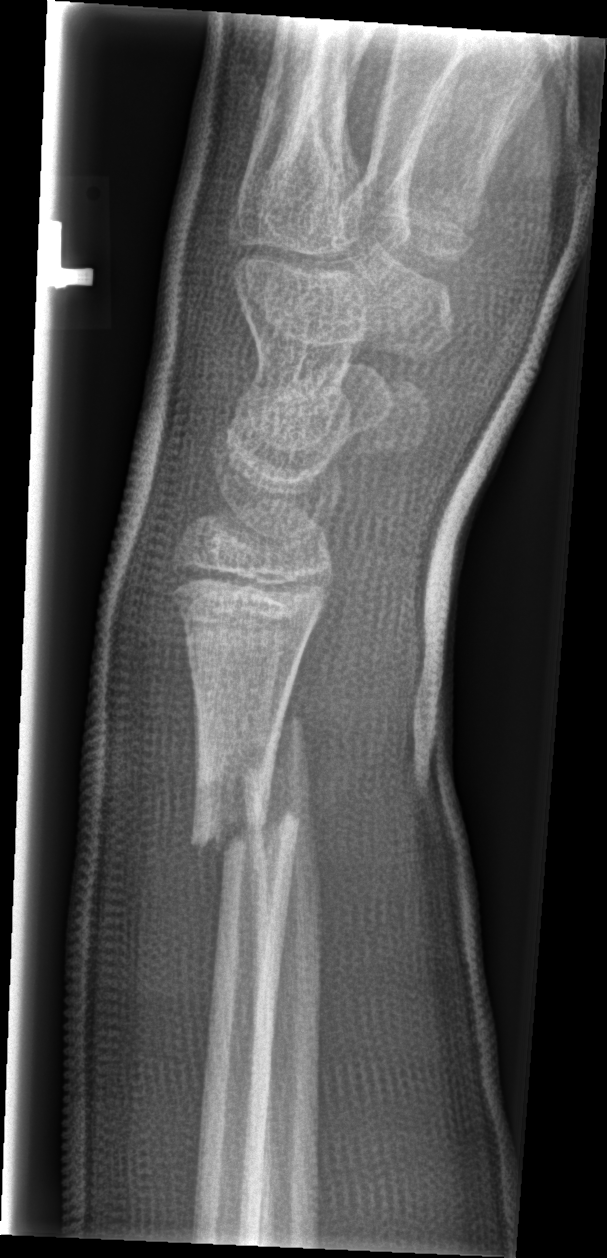 Lateral; left wrist X-ray; 13.4-year-old male; follow-up; cast present
{"fracture": "(188, 713, 312, 796); (188, 770, 301, 858)", "ao": "23-M/3.1"}